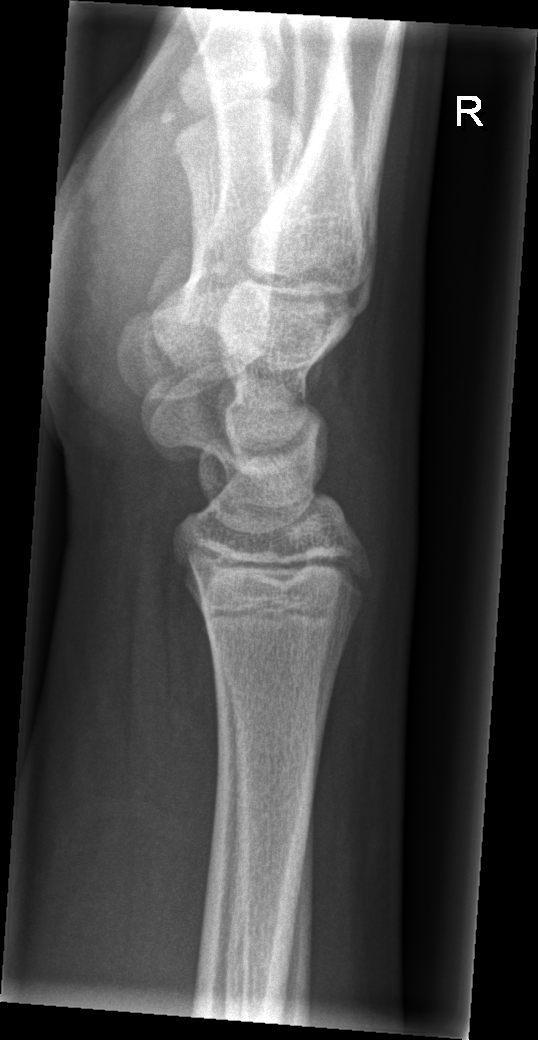 Lateral; Rt wrist X-ray; pediatric patient (male, age 14.3).
{"fracture": "none labeled"}